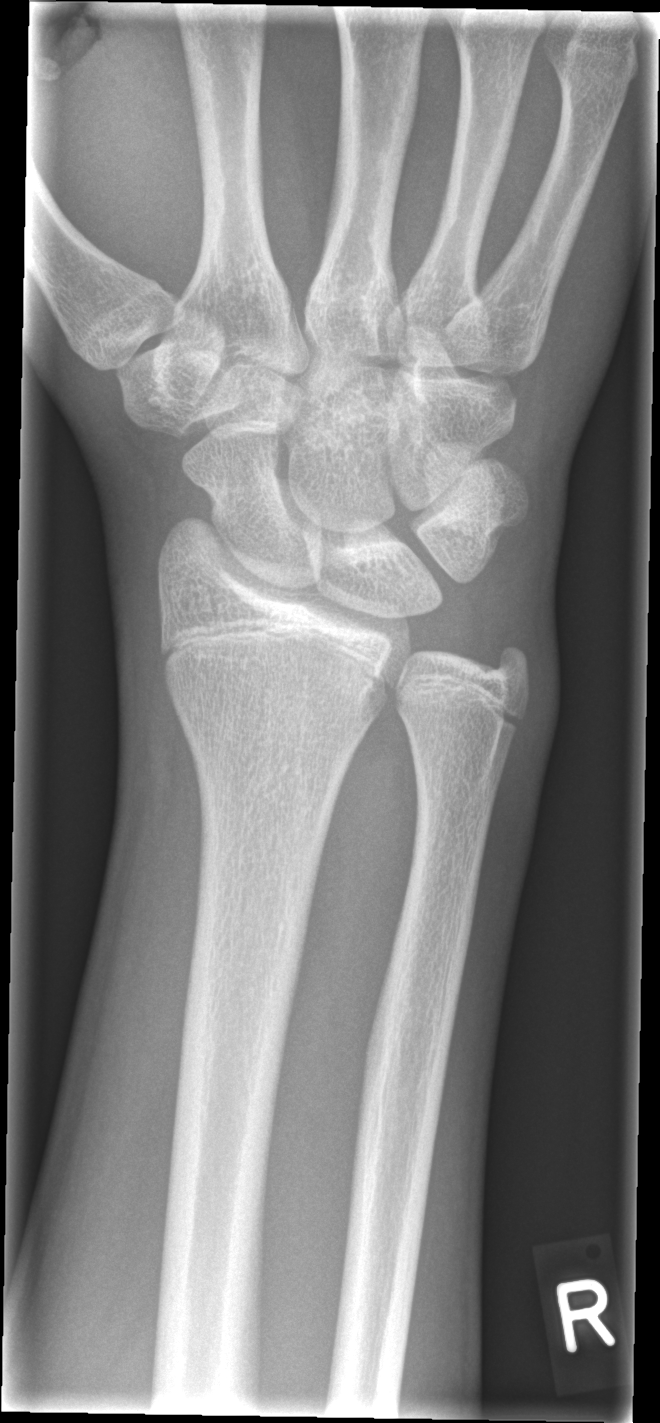 Right wrist plain film, AP.
No fracture labeled.